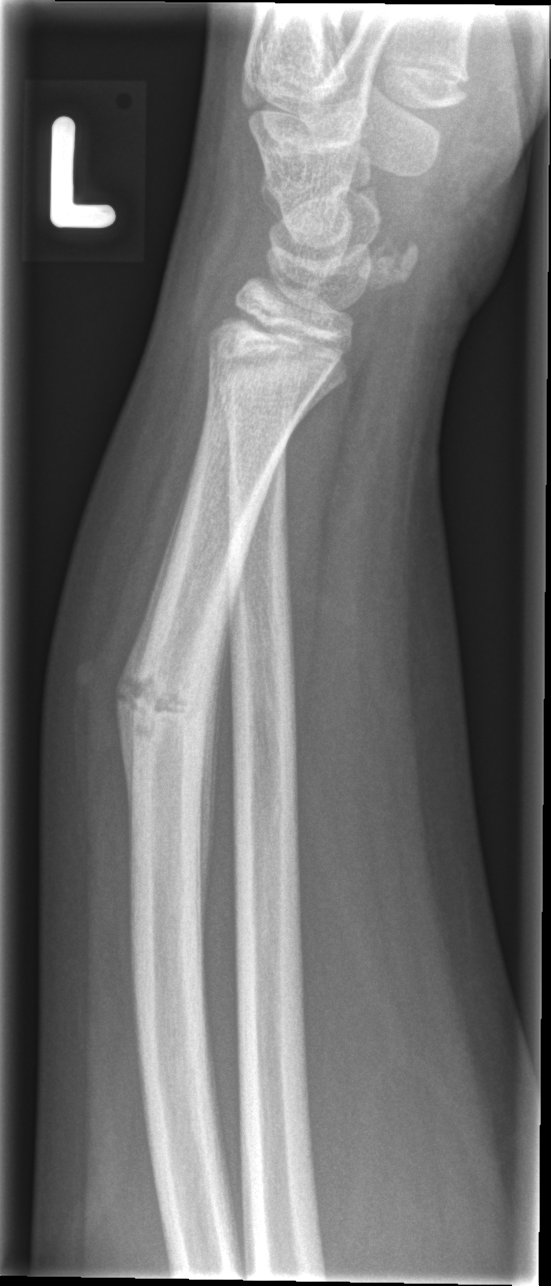
Lat projection, Lt wrist XR, age 11.9 y, boy:
Fx = <113,653>-<218,751>
AO code = 22r-D/2.1
periosteal new bone = <112,456>-<196,872>; <200,581>-<239,946>